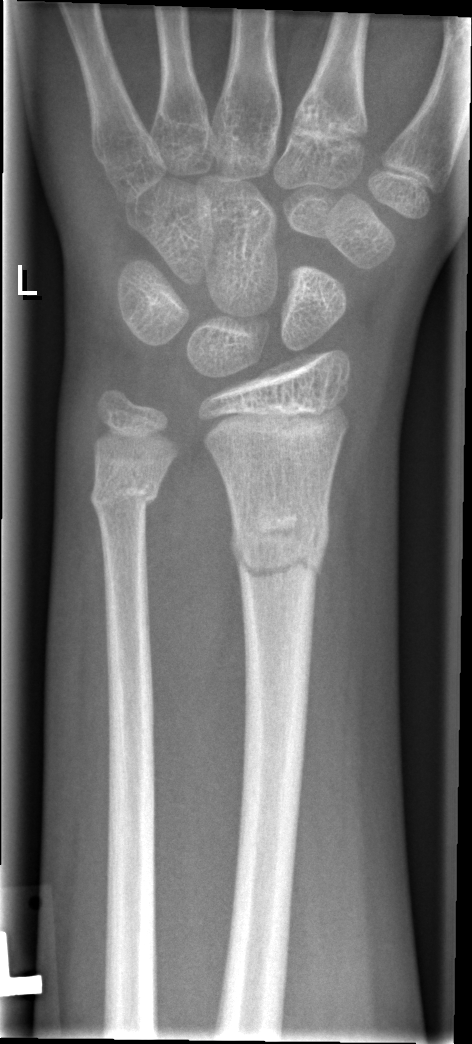
PA/AP projection, left wrist pediatric wrist radiograph, presentation radiograph.
# coordinates are [x1, y1, x2, y2] in image pixels
fracture: 228,497,332,587; 87,458,163,515
ao: 23r-M/3.1; 23u-M/2.1